Frontal view; left wrist plain film 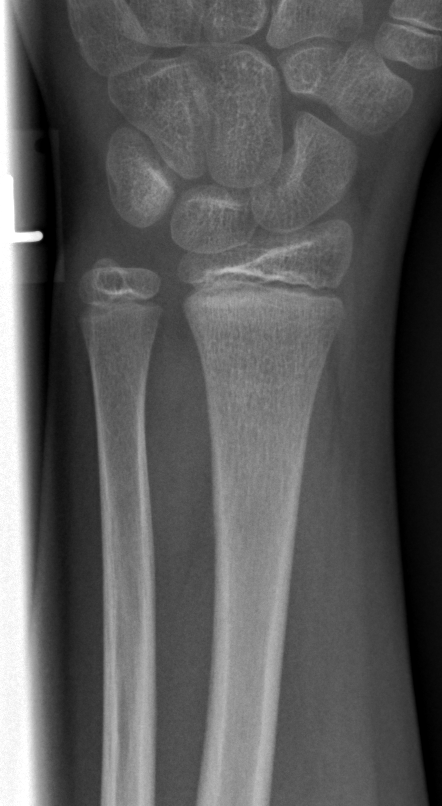 Fx: none.